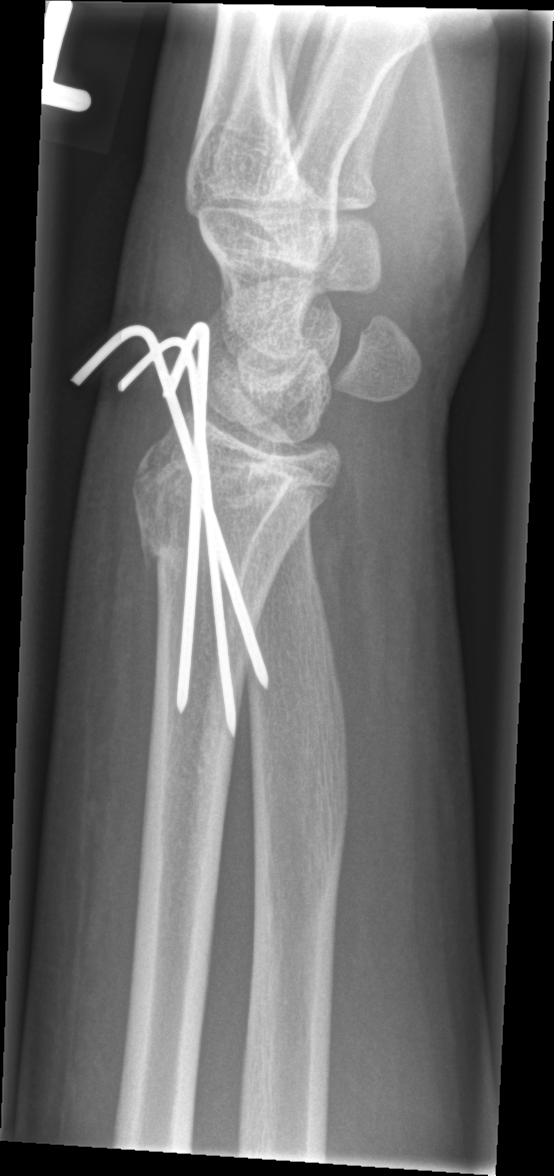 Left wrist XR, lat projection, Siemens, 554 by 1176 pixels —
• Coordinates are [x1, y1, x2, y2] in image pixels.
• Fx — (130, 457, 343, 571).
• Fracture classified AO/OTA 23r-M/3.1.
• Metallic implant identified at (67, 318, 274, 739).